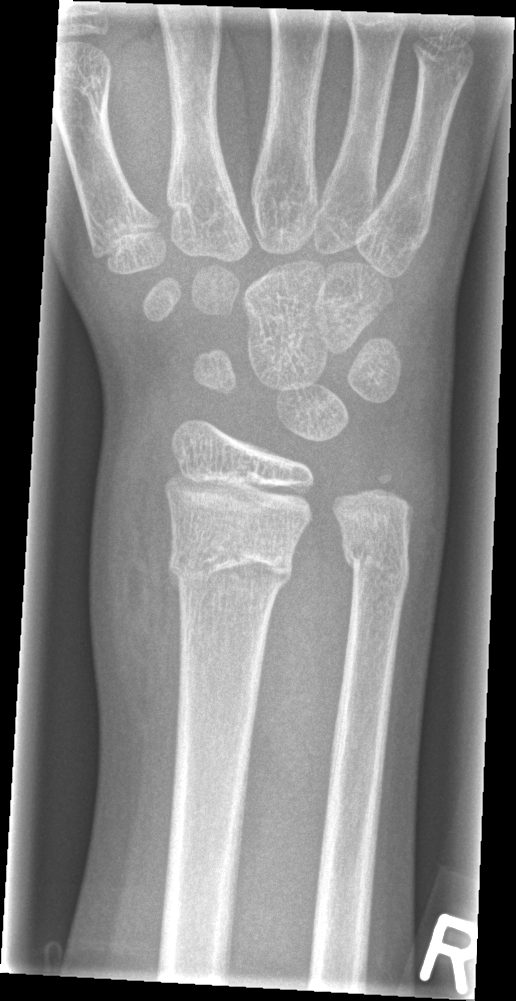

AP · Rt wrist XR · age 9.5 y, male · detector: Siemens
(bounding boxes in image-pixel xyxy)
bone fracture = 166,525,295,602; 336,526,414,594
soft-tissue finding = 94,386,185,735